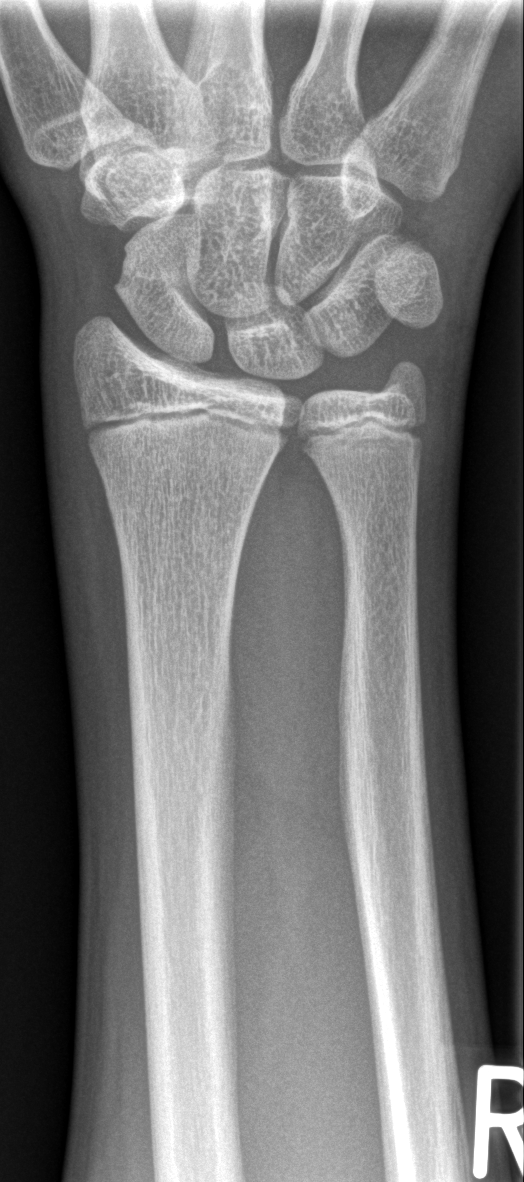

PA/AP view; Rt wrist radiograph; pediatric patient (boy, age 15.2).
• Fracture: present but not clearly seen in this view.
• Fracture classified AO/OTA 23r-M/2.1.